L wrist X-ray | posteroanterior view | female, 12.4 yo

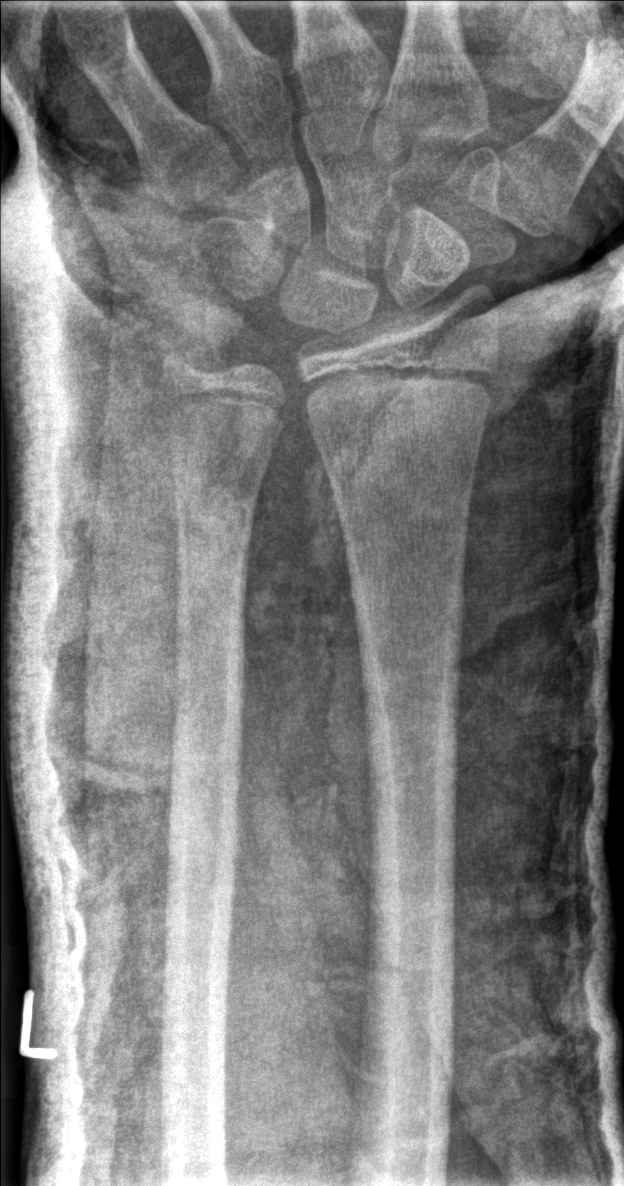

Fracture classified AO/OTA 23r-E/2.1; 23u-E/7. Fx present but not clearly seen in this view.